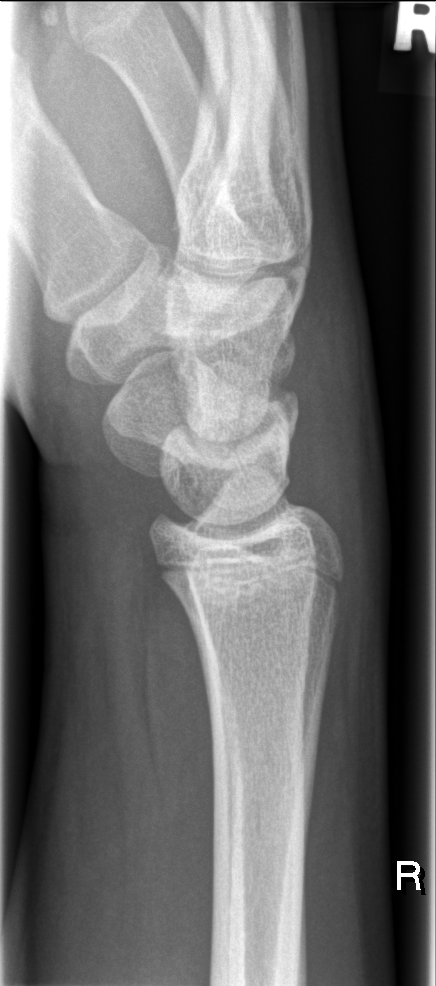
Right wrist X-ray · lat · 17.2y M · initial study —
FINDINGS: No fracture labeled.